Right wrist plain film · lat · image 75.0 mm wide
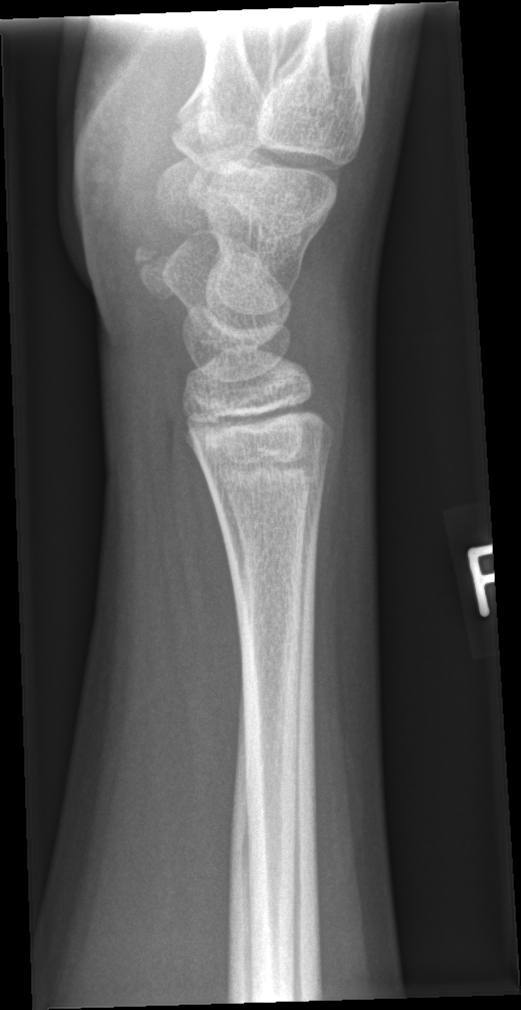
No Fx annotated.